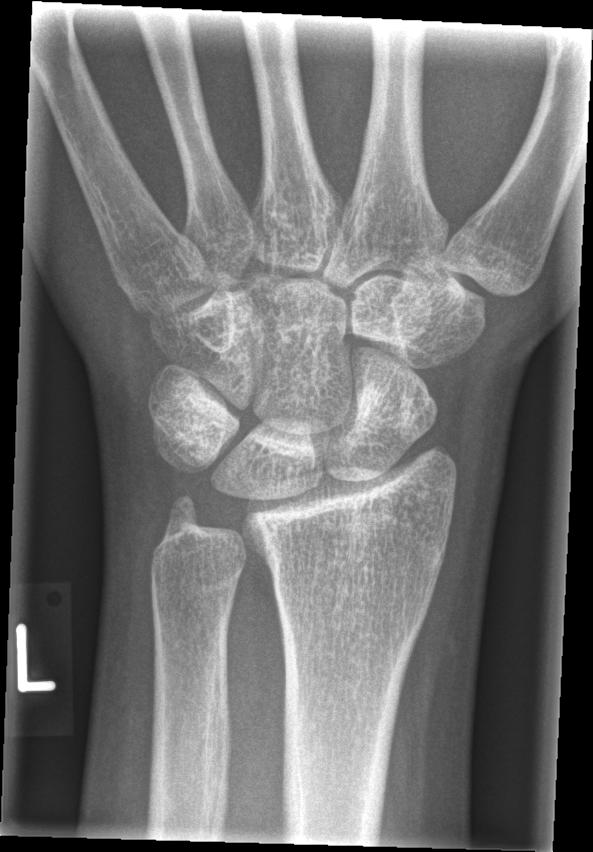

Left wrist X-ray; PA projection; 16.1y F; presentation radiograph; 593x852:
No fracture labeled.